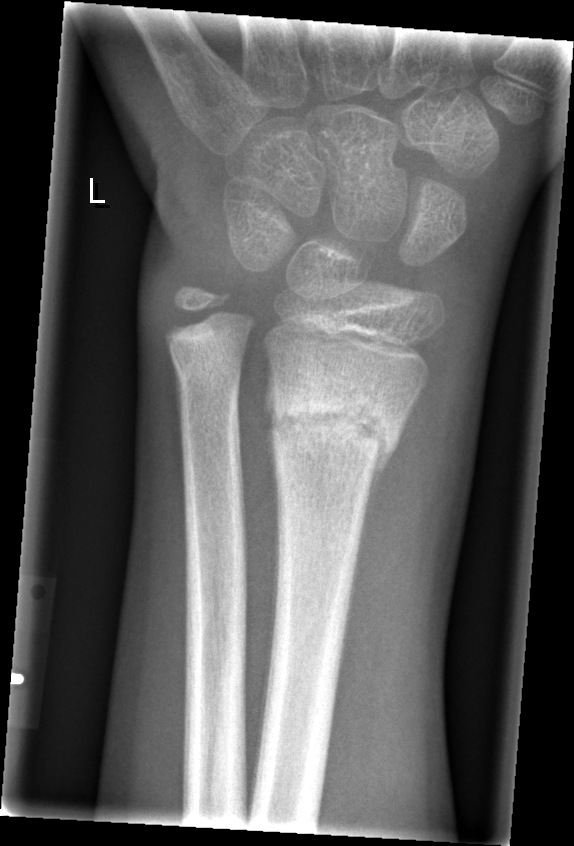

Frontal | left wrist plain radiograph of the wrist.
(coordinates are [x1, y1, x2, y2] in image pixels)
Q: Any periosteal thickening?
A: Two periosteal thickening at <355,438>-<397,583>, <169,347>-<186,526>
Q: Any fracture seen?
A: Fracture identified at <270,381>-<405,472>; <167,339>-<248,401>